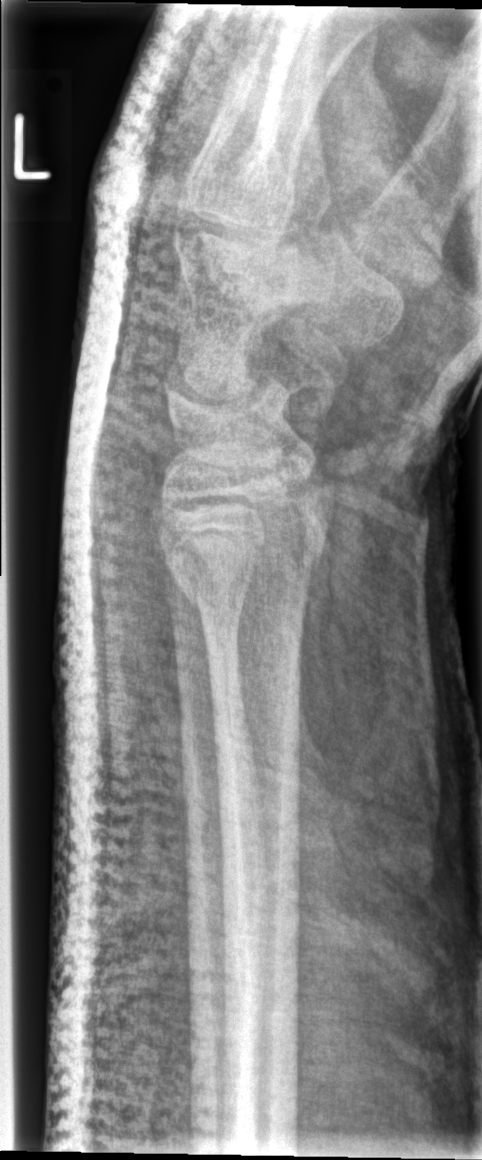

Lat · left wrist radiograph · boy, 12.9 yo · subsequent exam · imaged through cast.
Fx: 1 @ [163, 523, 330, 625]